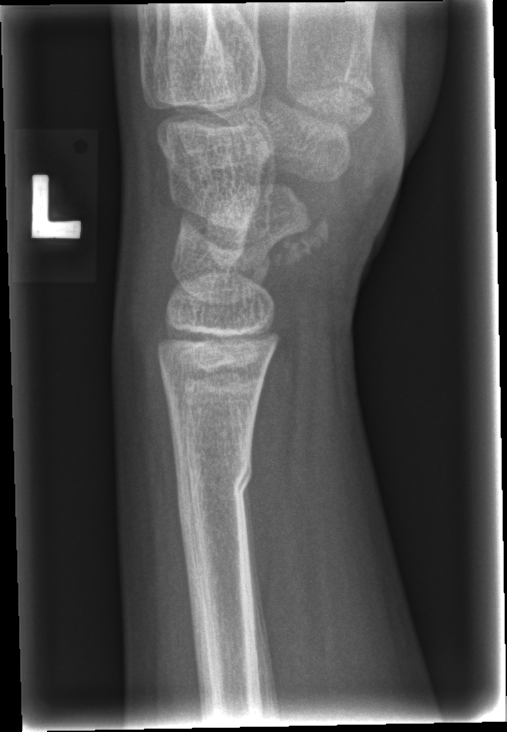 Lateral projection; Lt pediatric wrist radiograph; 11.7-year-old boy; Siemens —
Coordinates are [x1, y1, x2, y2] in image pixels. AO code 23r-M/2.1. Fracture identified at 173 446 256 520.